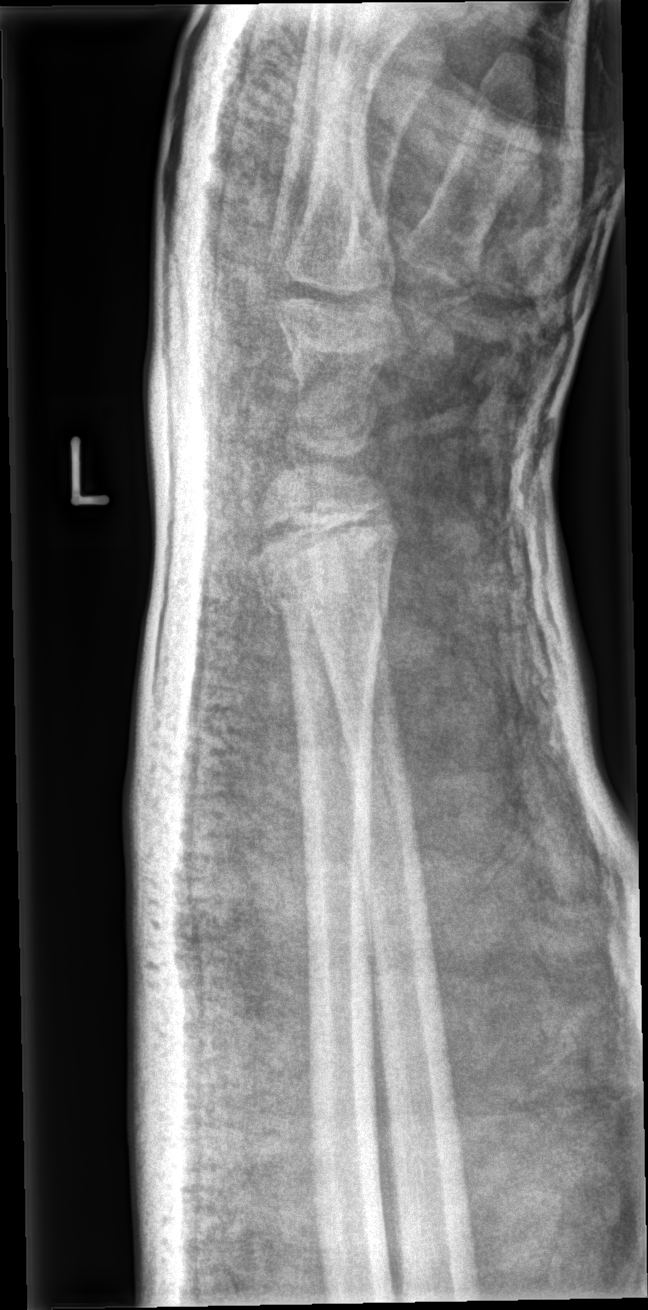

Lat view, left wrist plain film, 648 x 1310 px:
Bone fracture: (left=257, top=533, right=398, bottom=627)